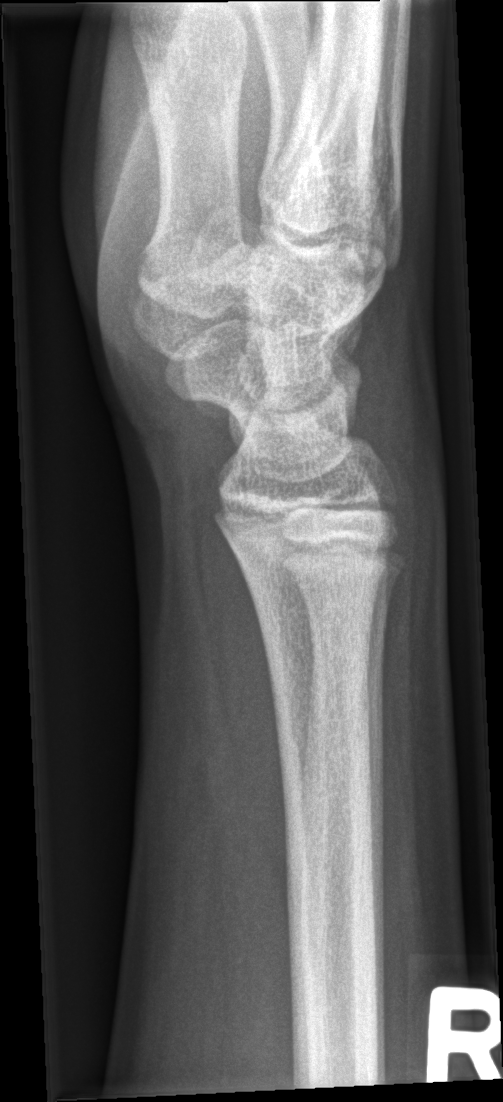

R wrist XR | lat projection | pediatric patient (male, age 13.8):
Fracture: none labeled.